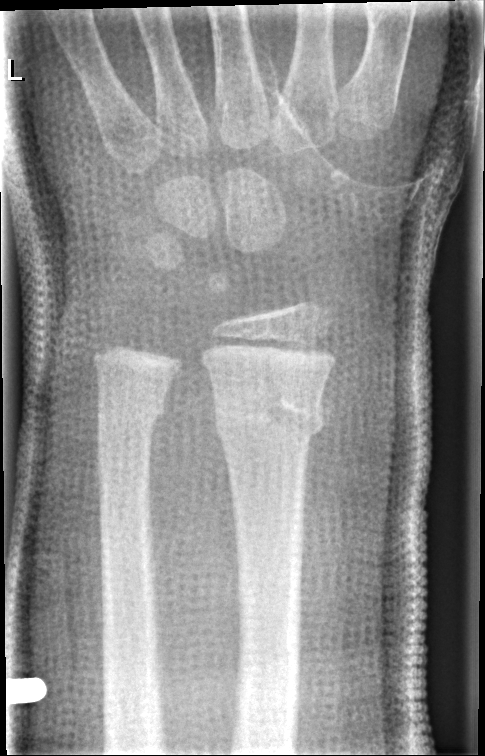
Frontal view | L wrist X-ray | follow-up:
- Boxes as x1,y1,x2,y2 (top-left / bottom-right, pixel units).
- Fracture identified at [x1=211, y1=385, x2=326, y2=462] [x1=94, y1=390, x2=168, y2=436].